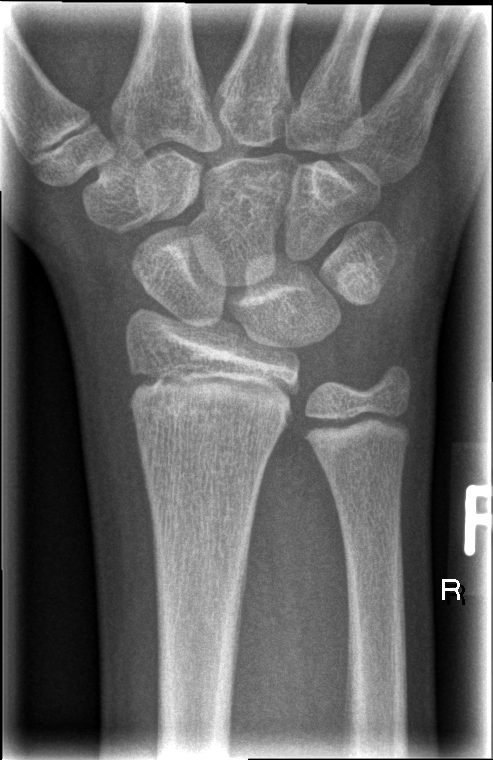

Right wrist X-ray · AP projection · pediatric patient (girl, age 10.9)
Fx = none labeled